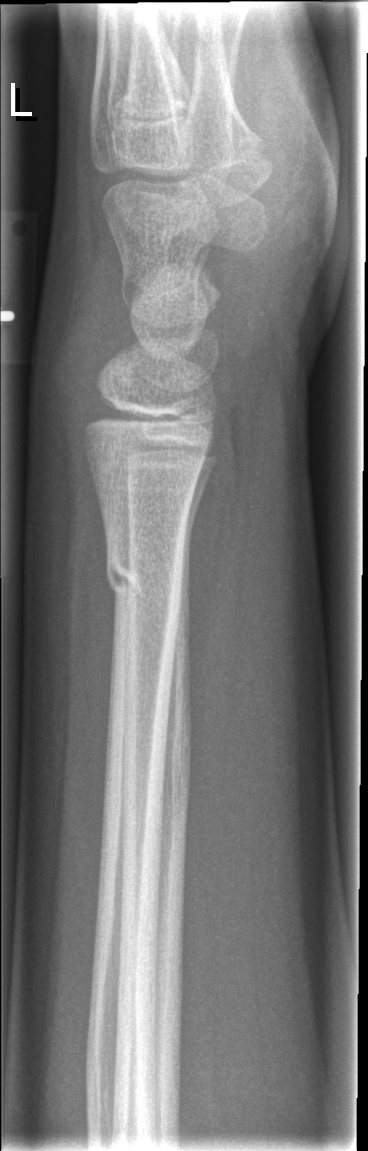
Lt wrist XR | lateral:
FINDINGS — Fx — <100,545>-<193,618>.